Lateral view; left pediatric wrist radiograph; 13.1y M: 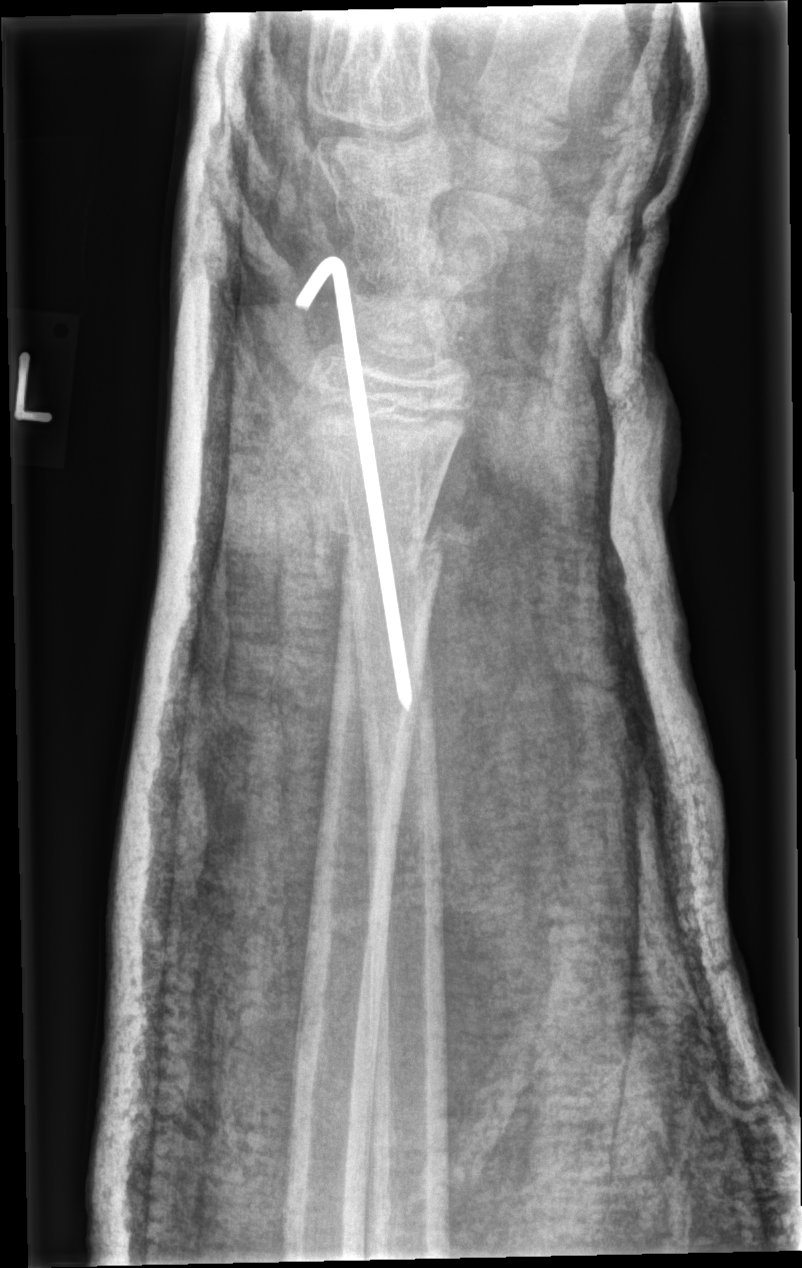

Metal = 1 @ (297, 255, 411, 721)
Fx = 1 @ (339, 519, 447, 579)
AO classification = 23-M/3.1